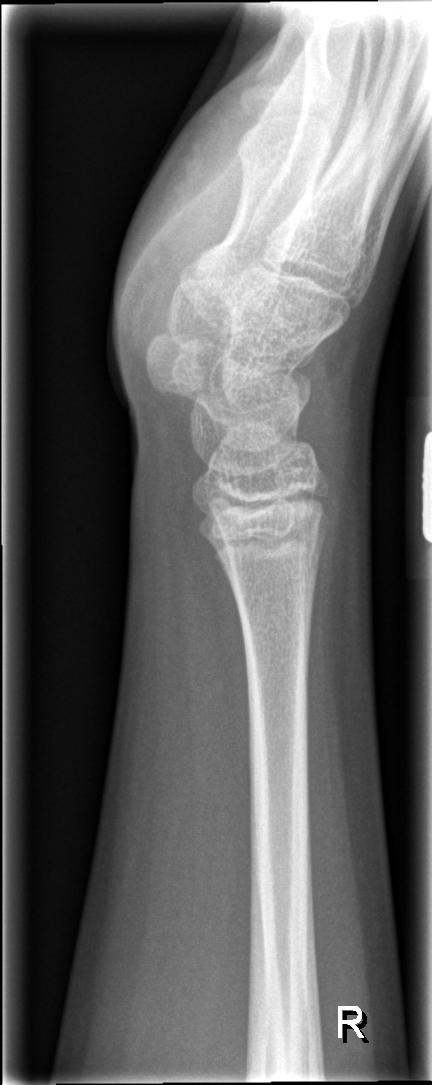 Lateral projection, R wrist XR, 10.9y F, 62.2 mm image width, image size 432x1085.
- No fracture annotation.